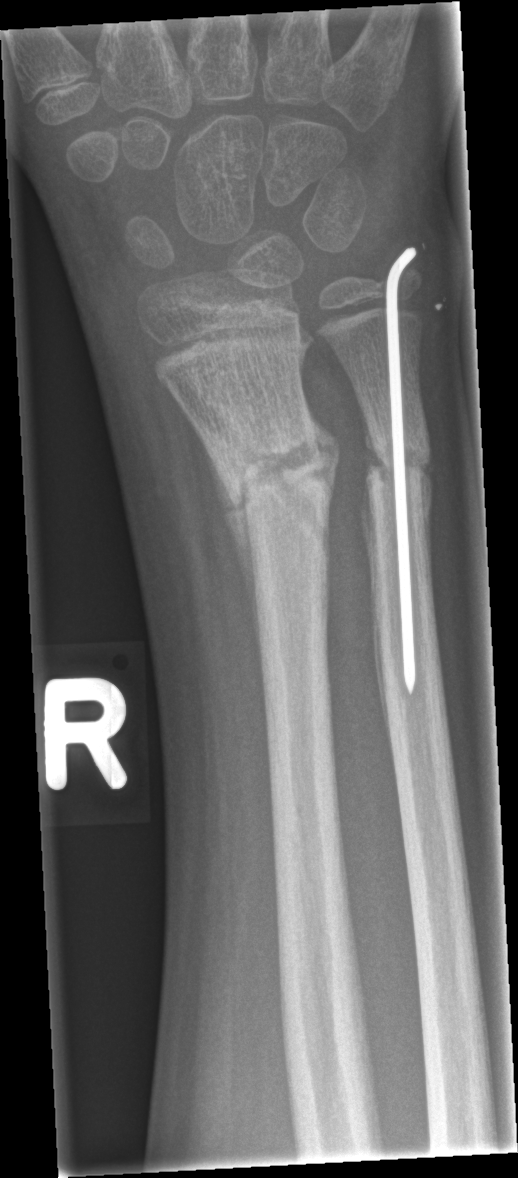
Right wrist pediatric wrist radiograph · PA view · 12.5y M.
Pixel coordinates, top-left origin, xyxy. Bone fracture identified at 219,417,334,524 | 361,434,435,490. Periosteal new bone — 211,462,269,685; 361,490,393,742. One metallic hardware at 382,245,420,700. Osteopenia.